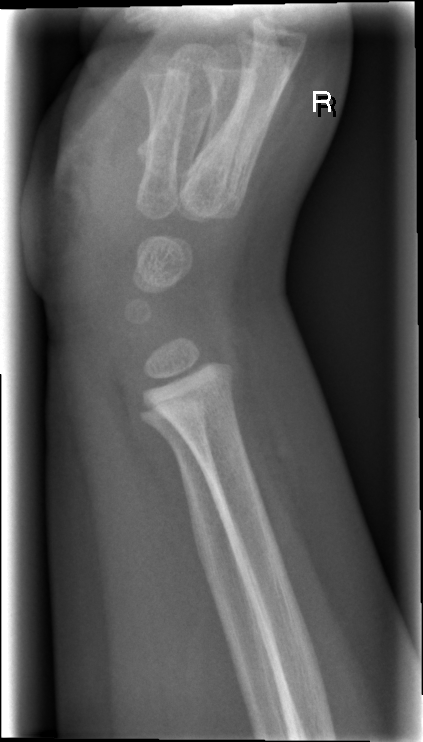

Lat view · Rt wrist plain film · age 2 y, girl · initial study
No fracture bounding box.